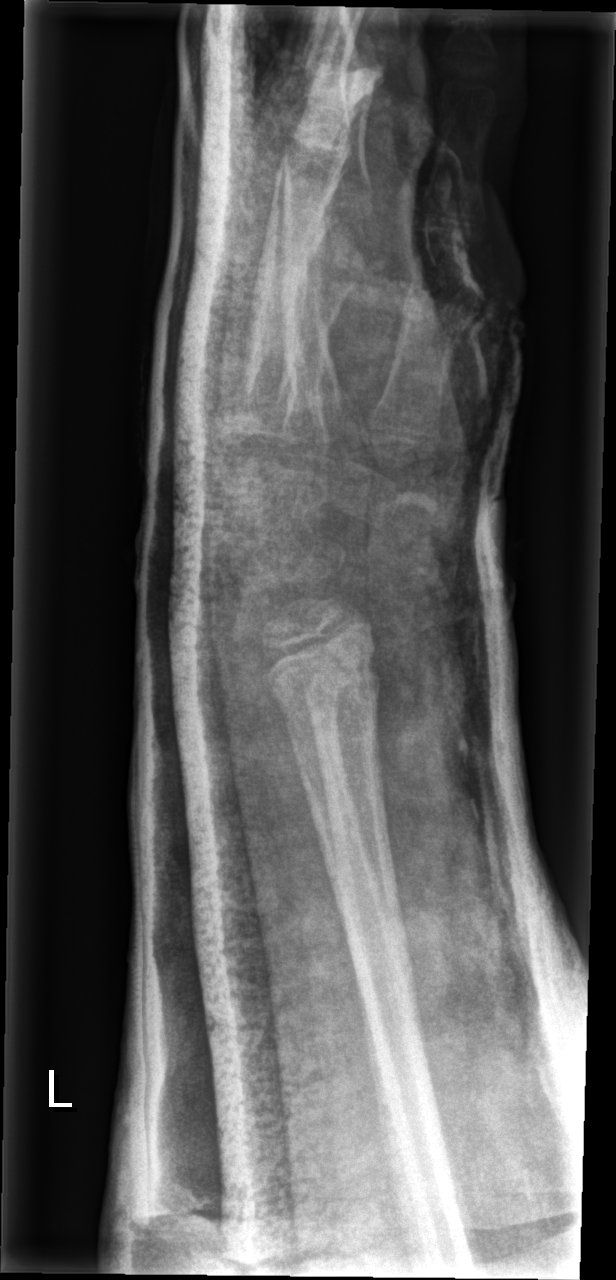 Left wrist plain film, lat view, in cast:
(coordinates are [x1, y1, x2, y2] in image pixels)
Fx = (260, 660, 384, 730)